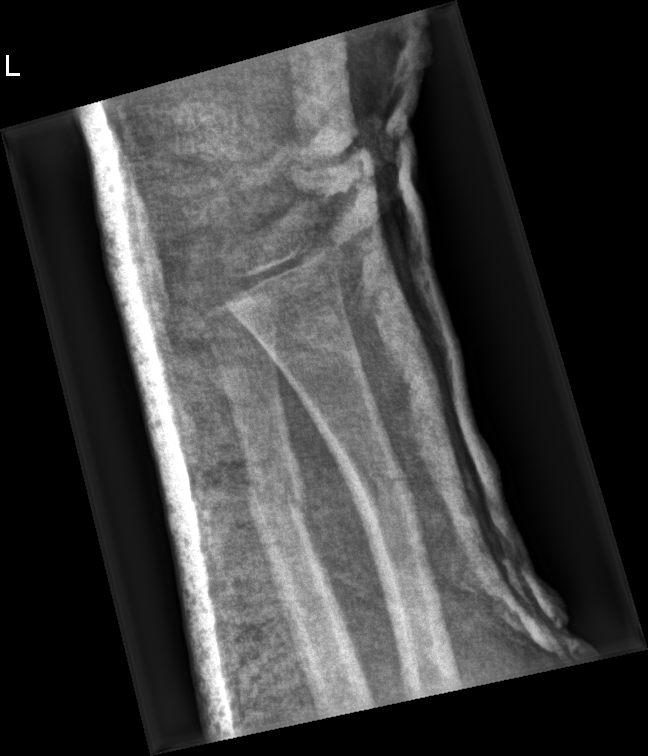
Left wrist X-ray, AP, pediatric patient (male, age 6.1) —
FINDINGS — (bounding boxes in image-pixel xyxy) AO code 22-D/2.1. Fx — 348 450 413 505
  242 479 312 524.